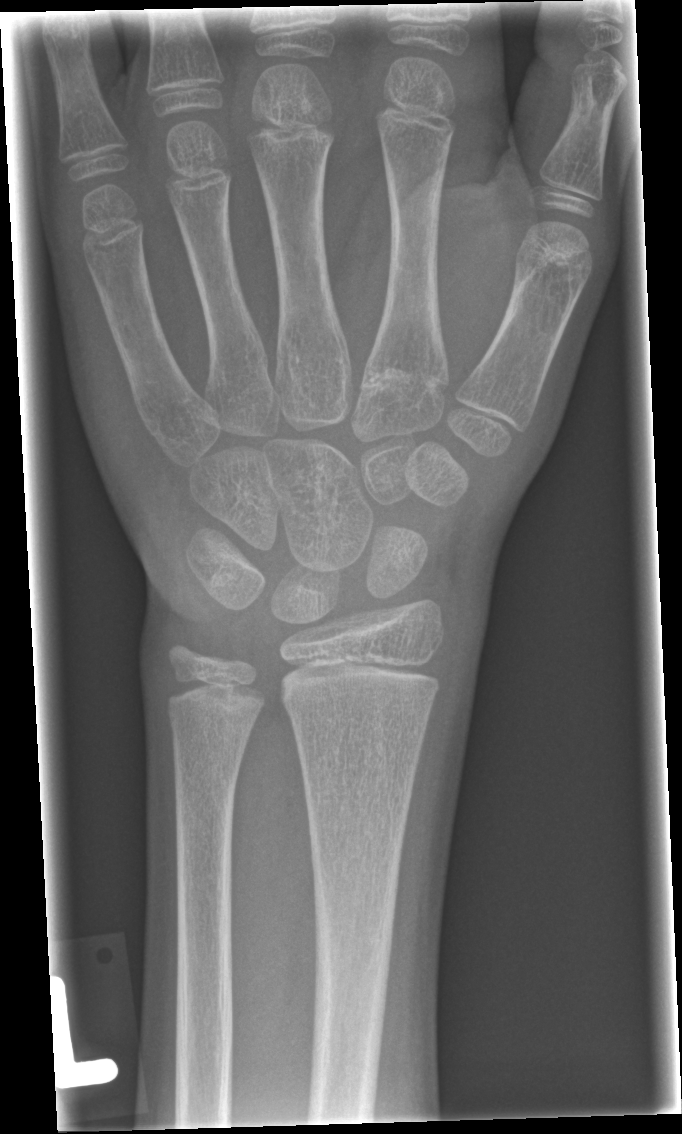

L wrist XR, PA/AP view, pediatric patient (boy, age 10.4), 682x1134.
fracture: none labeled